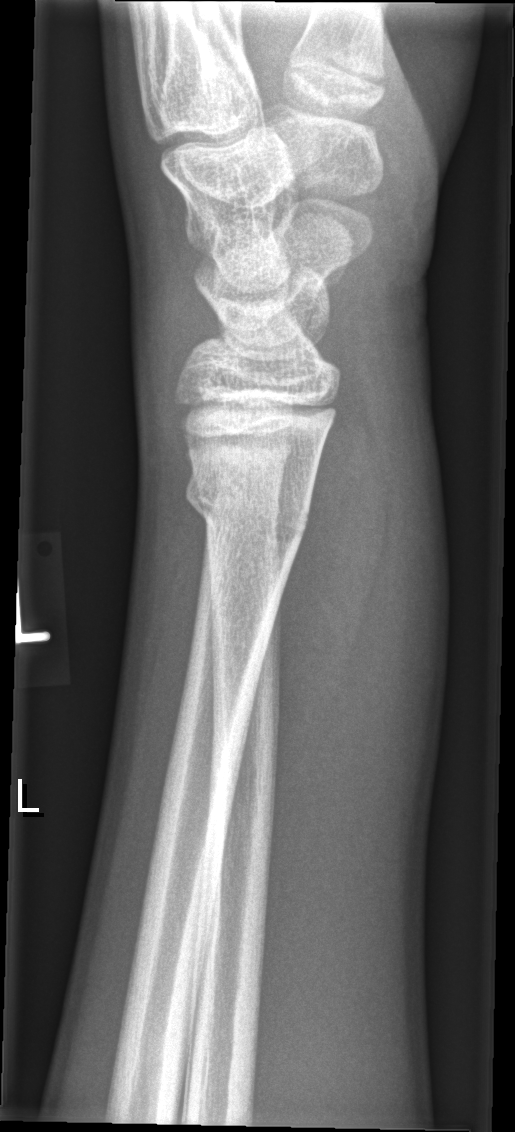 L wrist radiograph, lateral projection, age 13.2 y, male, presentation radiograph.
Coordinates are [x1, y1, x2, y2] in image pixels. One Fx at [x1=182, y1=450, x2=311, y2=552]. One pronator sign at [x1=274, y1=394, x2=391, y2=802].